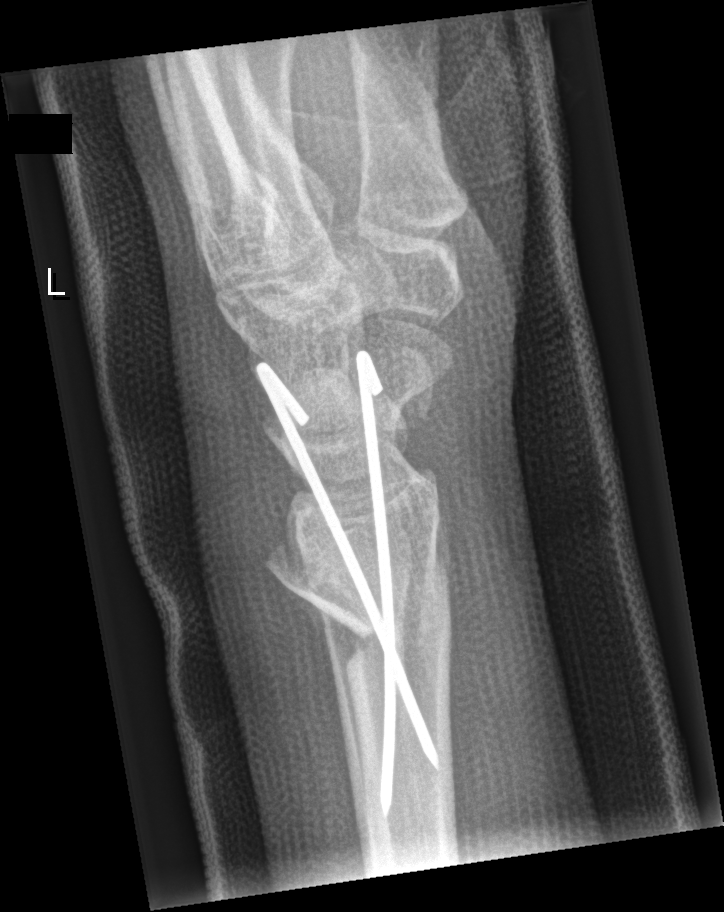

Lateral view; L wrist radiograph; girl, 15 yo; imaged through cast; 724 x 912 px.
hardware: [x1=252, y1=345, x2=443, y2=825]
Fx: 1 @ [x1=259, y1=523, x2=449, y2=668]
AO/OTA: 23r-M/3.1; 23u-E/7